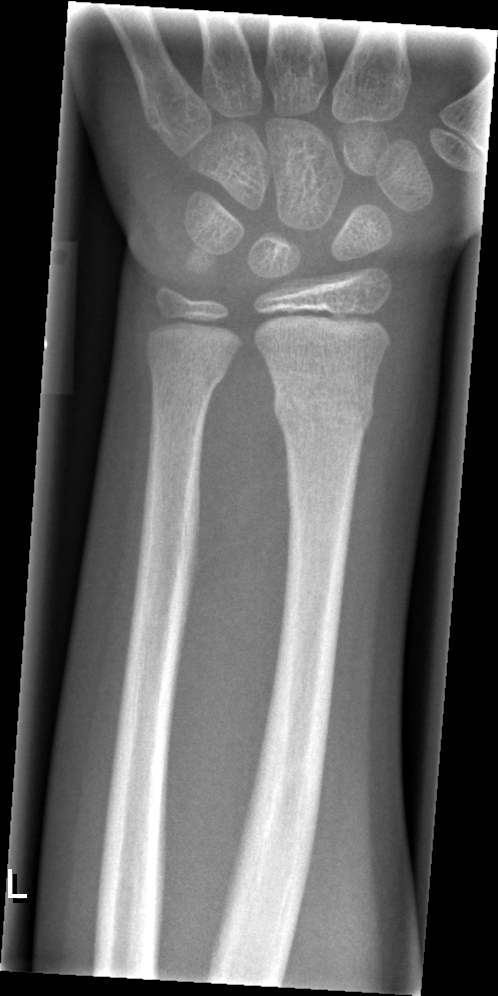 Posteroanterior; left wrist XR; acquired on Siemens; 498x996 —
FINDINGS: (boxes as x1,y1,x2,y2 (top-left / bottom-right, pixel units)) Fx — (271, 375, 377, 441), (146, 350, 231, 398). Fracture classified AO/OTA 23-M/2.1.